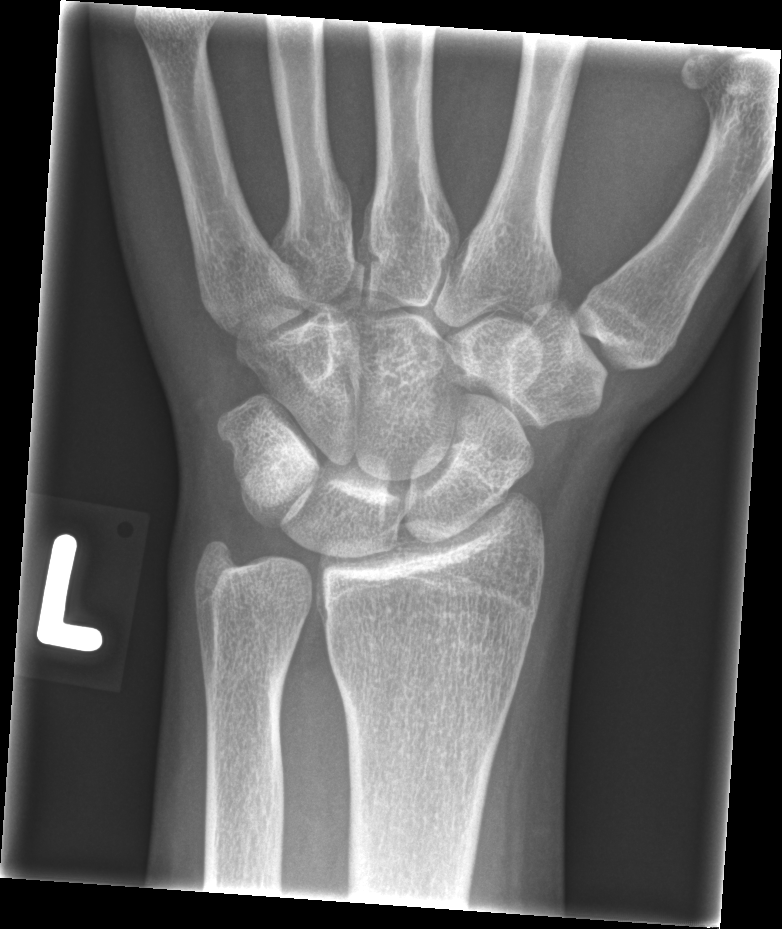
PA · left plain radiograph of the wrist · age 17.8 y, girl · image size 782x929:
Fx: none.